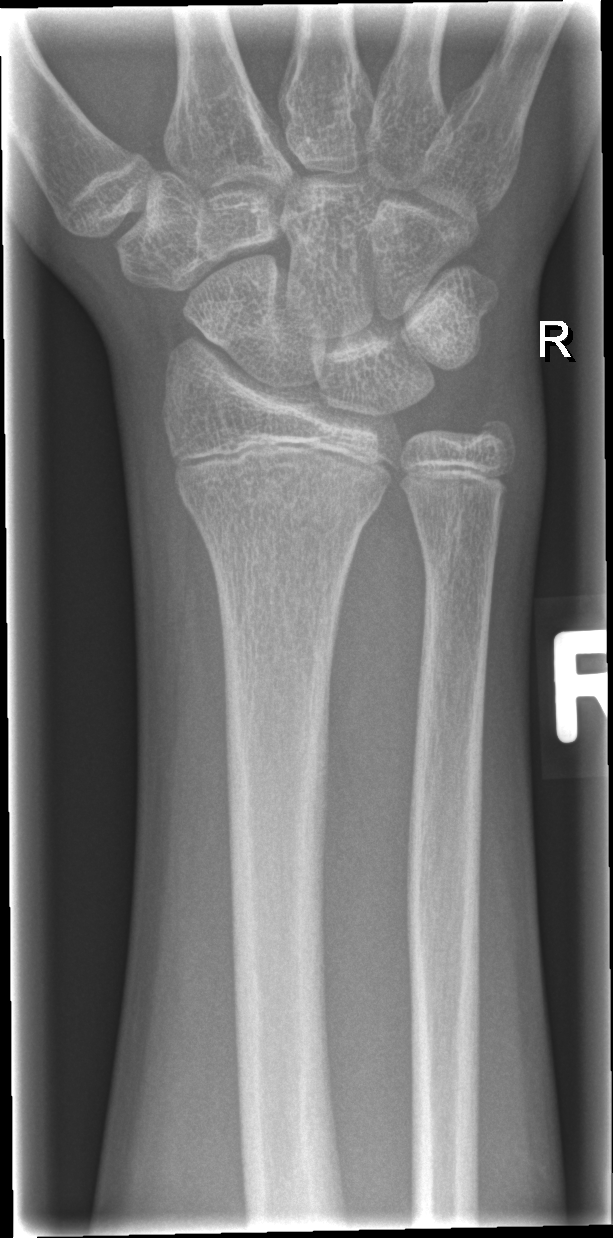

R wrist plain film | PA projection | initial study | image 88.3 mm wide | image size 613x1238
- Fx — [174, 462, 389, 529].